Rt wrist X-ray | lat | 17.3-year-old male | image width 73.7 mm: 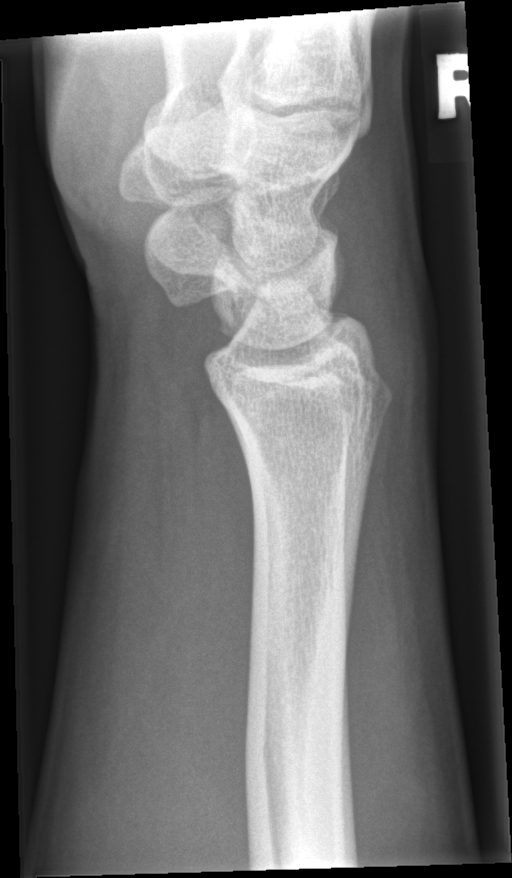
Boxes as x1,y1,x2,y2 (top-left / bottom-right, pixel units).
One bone fracture at (243, 547, 367, 874).